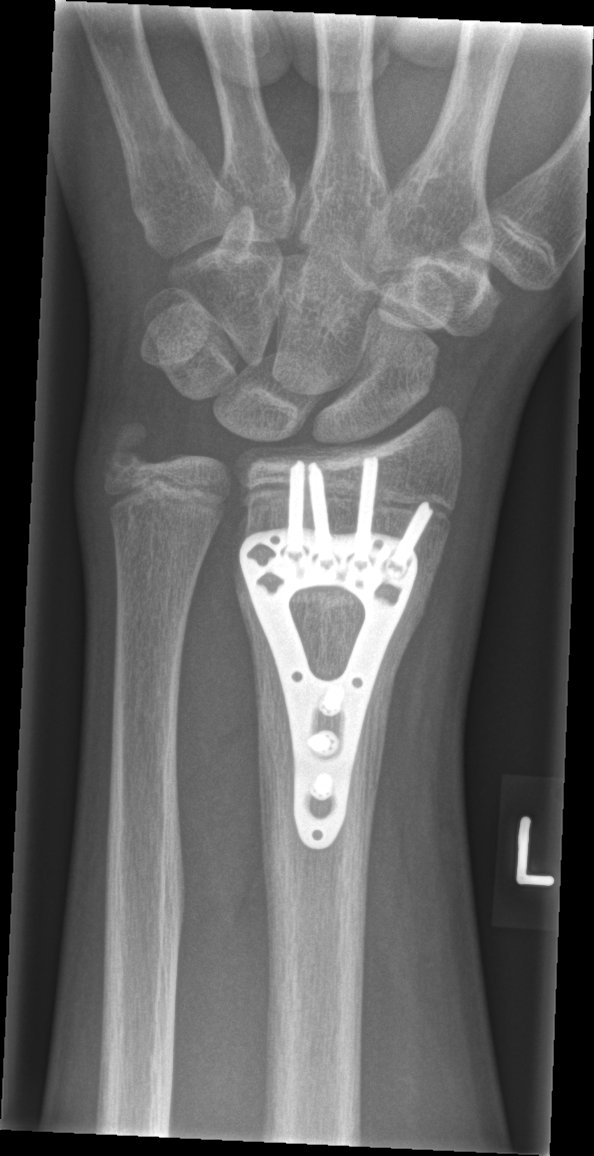
Frontal · left wrist pediatric wrist radiograph · 16.9y M · 594 x 1156 px —
One hardware at 242,459,430,849. Fracture: 231,547,435,632; 97,411,166,480.